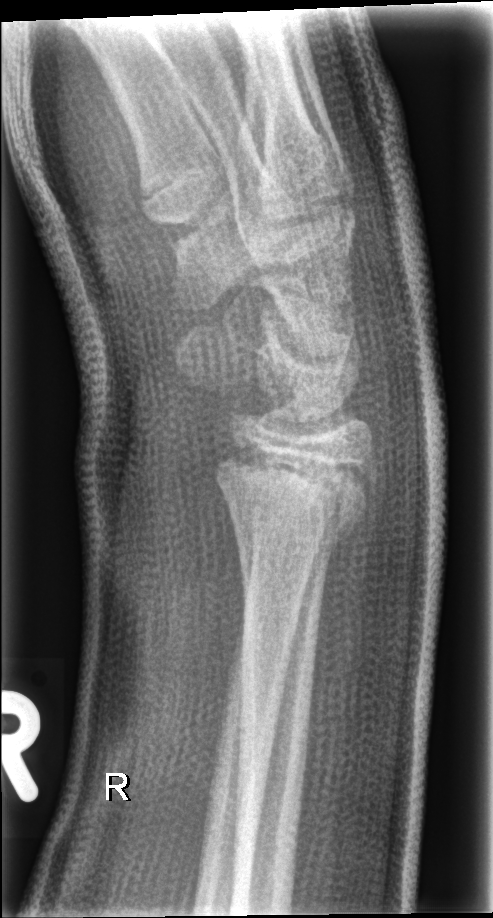 Right plain radiograph of the wrist · lateral · cast present · 493 x 918 px.
(boxes as x1,y1,x2,y2 (top-left / bottom-right, pixel units))
Q: Locate any fractures.
A: Fracture — [x1=210, y1=439, x2=380, y2=528]
Q: What is the AO/OTA classification?
A: AO/OTA classification: 23r-E/2.1; 23u-E/7